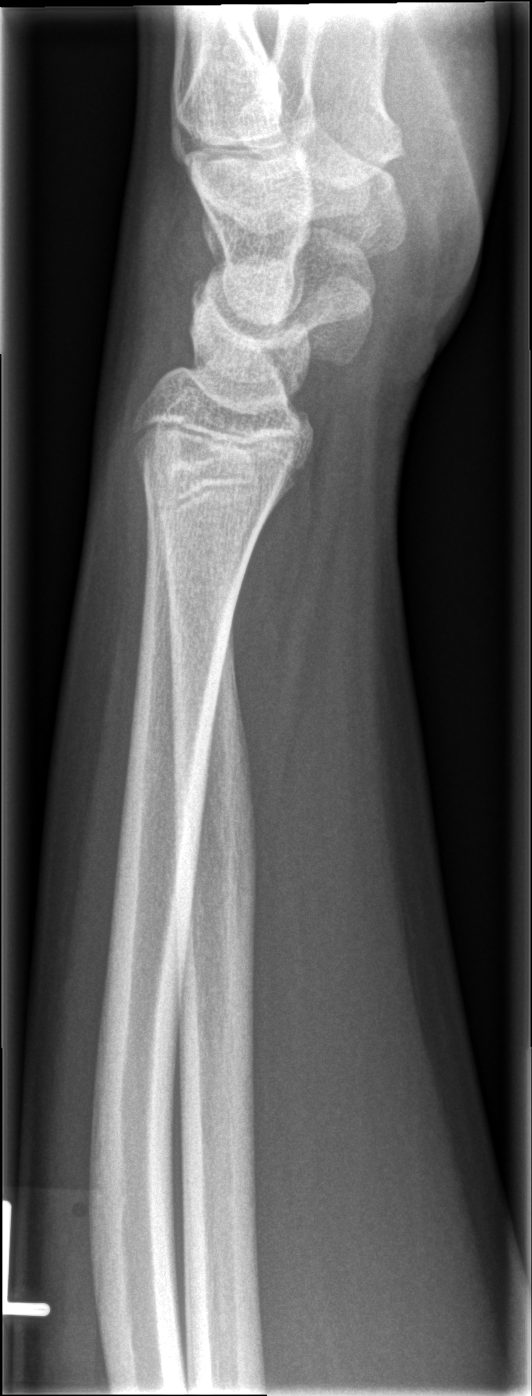
Lat view; left wrist radiograph; 532 x 1396 px —
bone fracture = none labeled